Left wrist X-ray, lat view, female, 11.3 yo, 68.0 mm image width —

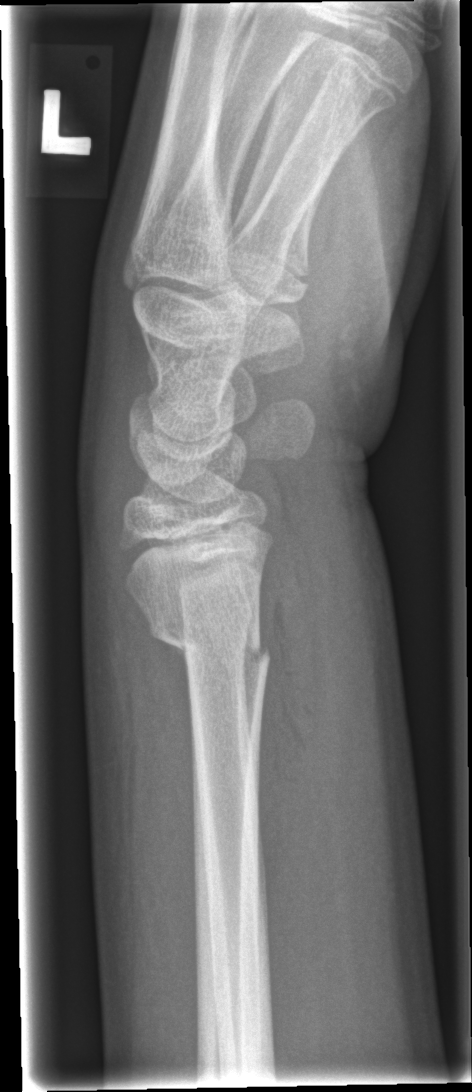 FINDINGS — (boxes as x1,y1,x2,y2 (top-left / bottom-right, pixel units)) Pronator quadratus fat-pad sign — 249 533 334 915. One soft-tissue finding at 96 524 206 1052. AO code 23r-M/3.1; 23u-E/7. Fx — 148 616 272 673.